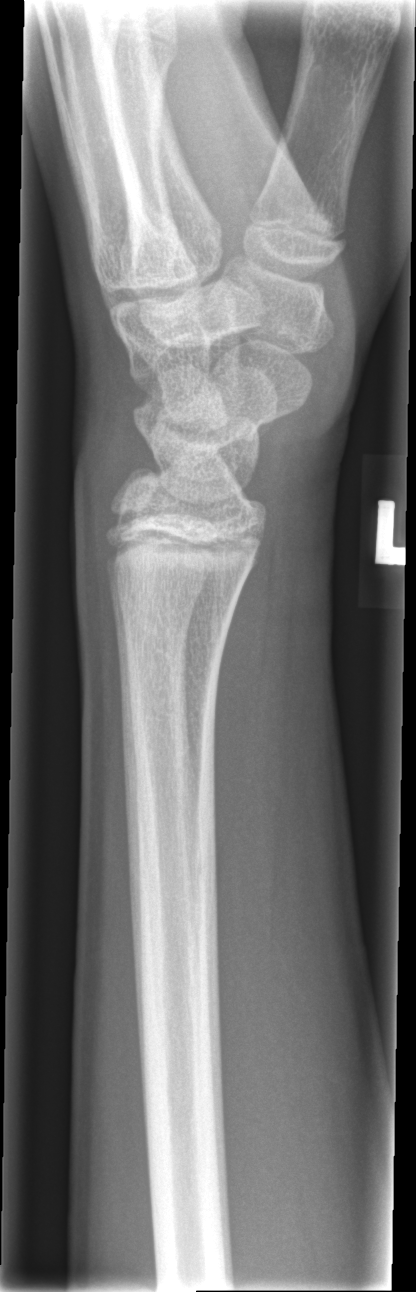
Lat projection · left wrist plain radiograph of the wrist · girl, 14.4 yo:
Fx = present but not clearly seen in this view